Posteroanterior projection, Rt wrist plain film, follow-up study, cast present, 84.1 mm image width. 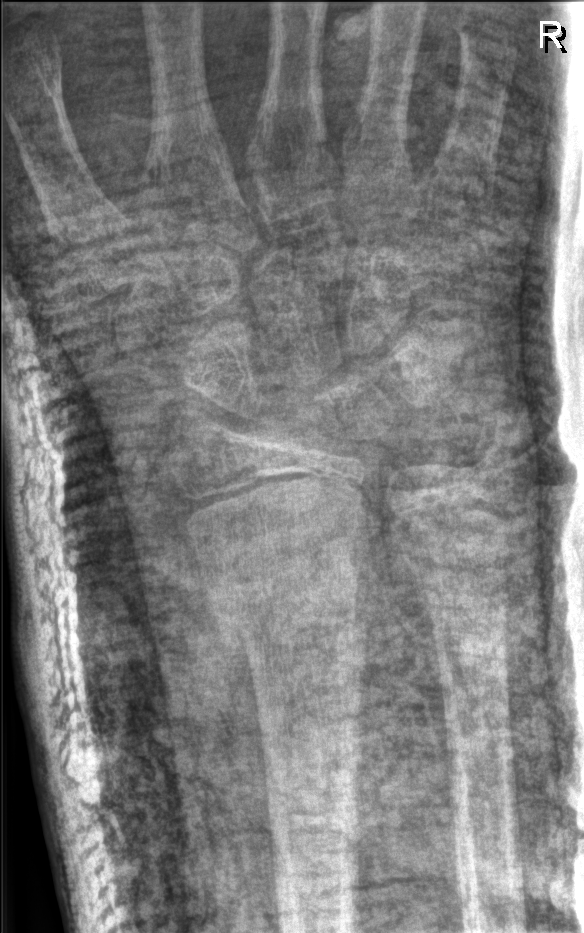
{
  "ao": "23-M/3.1",
  "fracture": "1 @ <215,576>-<376,653>"
}